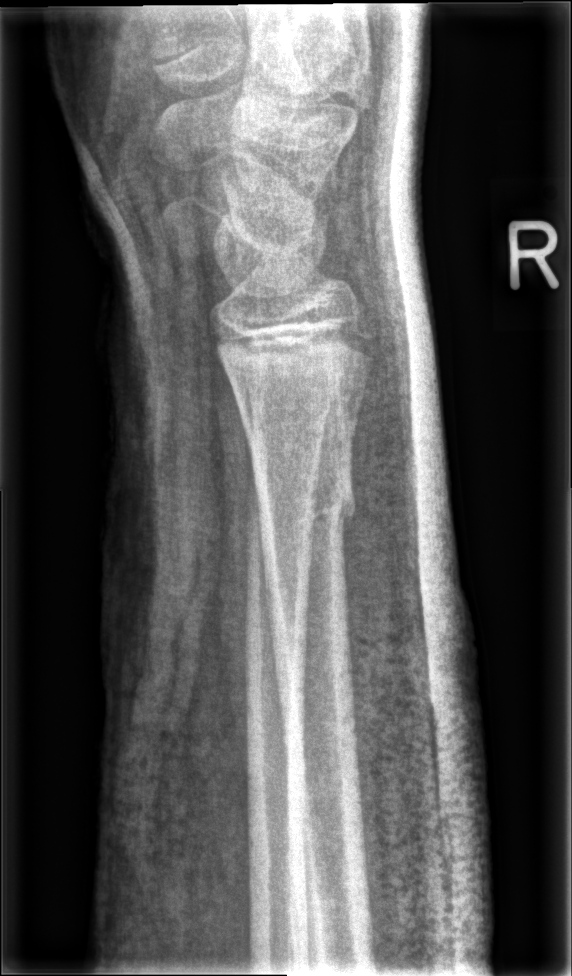

Rt pediatric wrist radiograph; lateral view; imaged through cast; image size 572x976 —
  fracture: 1 @ (left=252, top=467, right=359, bottom=535)
  ao: 23r-M/2.1; 23u-E/7